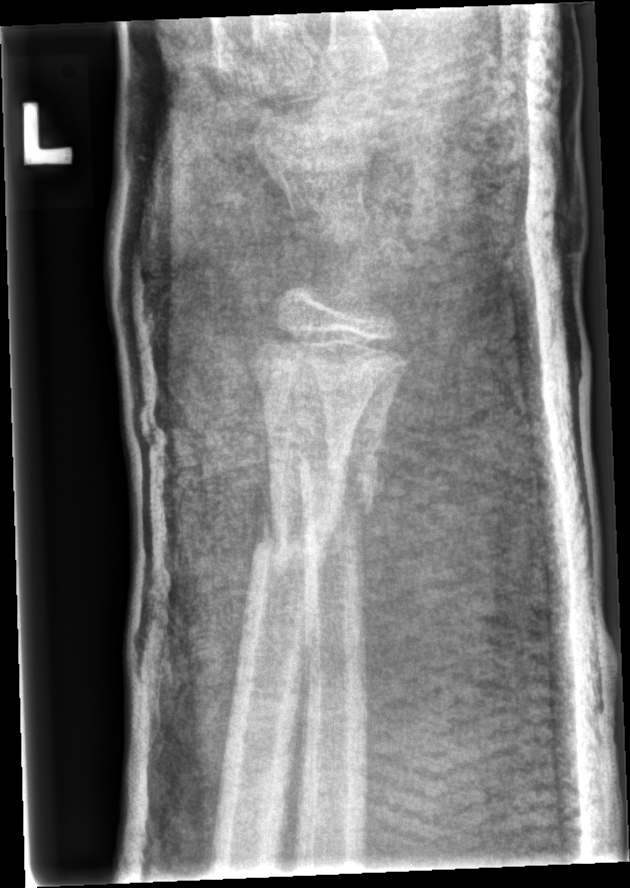
Left plain radiograph of the wrist · lat · imaged through cast:
• Pixel coordinates, top-left origin, xyxy.
• Fx — <245,498>-<337,600>, <293,436>-<387,527>.
• AO code 23-M/3.1.